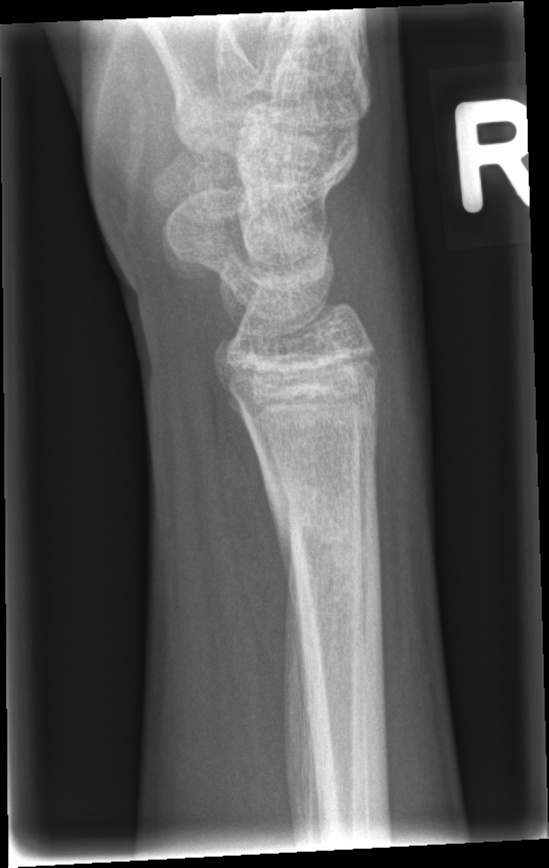 Right wrist pediatric wrist radiograph · lat · age 15.8 y, male
  fracture: [266, 479, 381, 579]
  ao: 23r-M/2.1